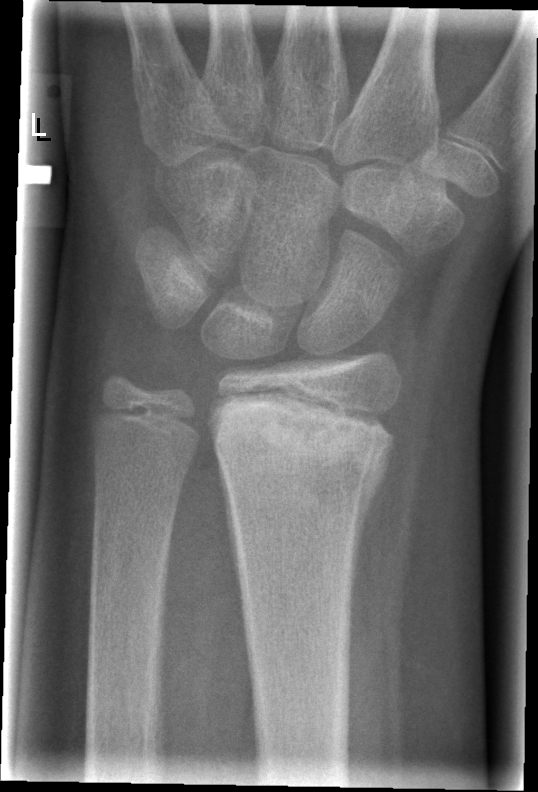
Left wrist plain radiograph of the wrist | frontal projection | 9y M | image 77.5 mm wide.
Findings: Periosteal thickening — bbox(351, 442, 397, 637), bbox(219, 457, 246, 627). One fracture at bbox(209, 388, 393, 487).